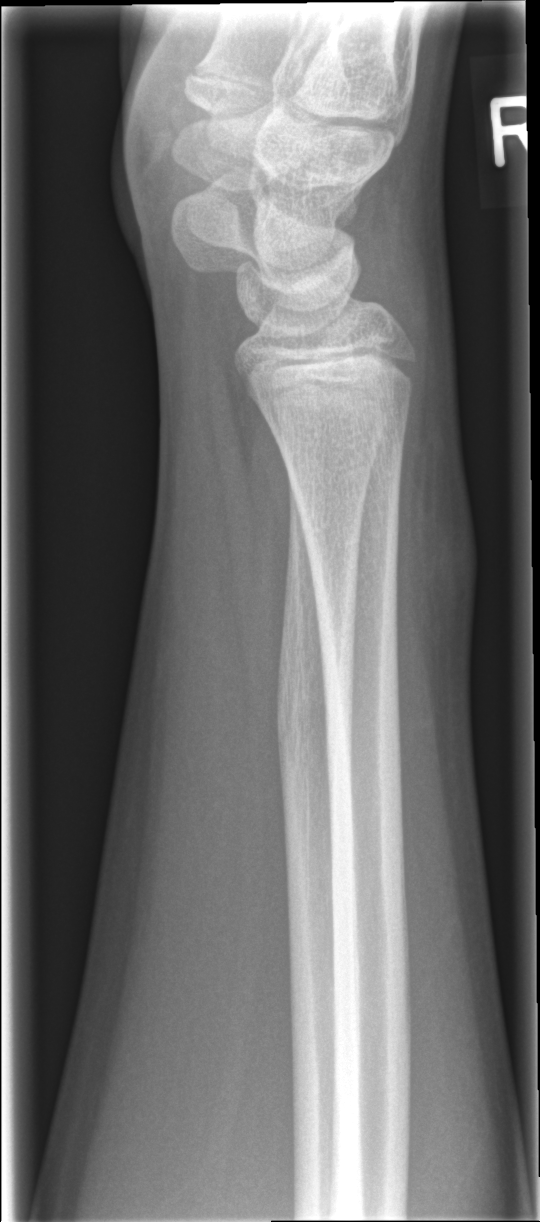 Lateral projection, right plain radiograph of the wrist, initial study, 540 by 1222 pixels:
FINDINGS — No fracture annotation.